Left wrist XR | lateral projection | boy, 8.9 yo | follow-up study.

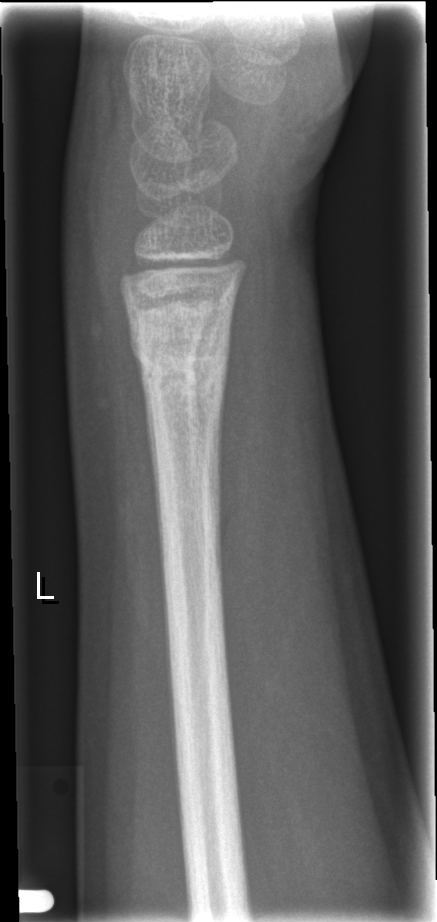
(pixel coordinates, top-left origin, xyxy)
Q: What is the AO/OTA classification?
A: AO/OTA classification: 23r-M/3.1
Q: Locate any fractures.
A: One bone fracture at (left=121, top=302, right=233, bottom=393)
Q: Is there osteopenia?
A: Decreased bone density (osteopenia)